Right wrist radiograph | PA/AP projection | age 5.9 y, boy | follow-up | 477 x 774 px:

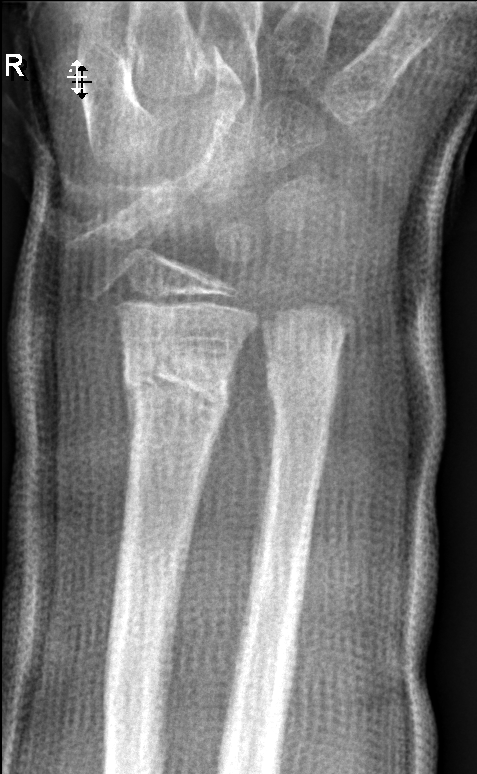
• Boxes as x1,y1,x2,y2 (top-left / bottom-right, pixel units).
• AO/OTA classification: 23-M/2.1.
• Two fractures at (left=122, top=351, right=233, bottom=429); (left=264, top=363, right=339, bottom=417).